AP; left wrist radiograph; pediatric patient (girl, age 15.8); 652 by 976 pixels —

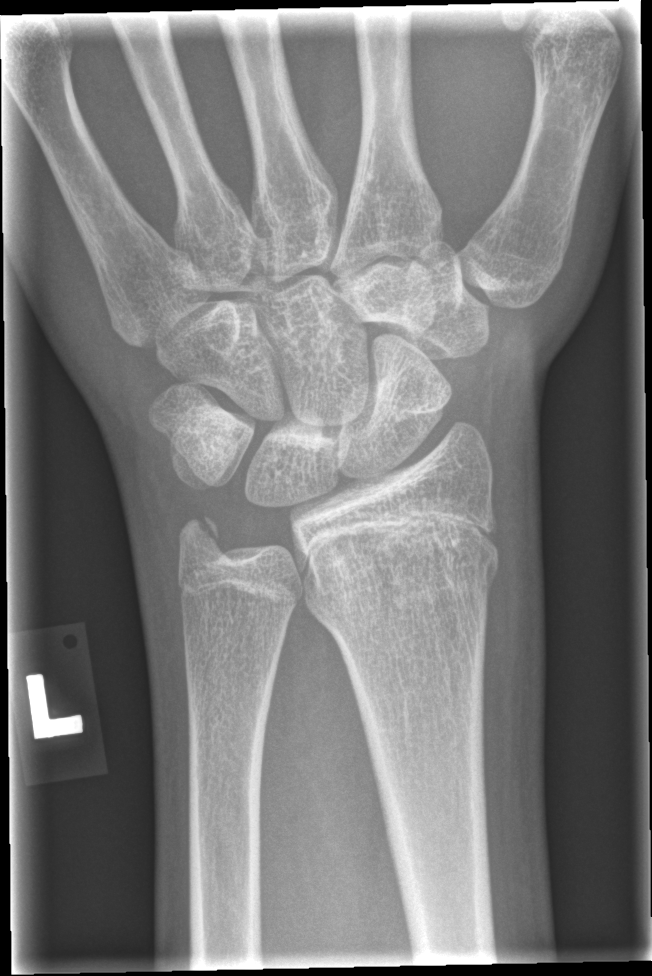
{"ao": "23r-M/2.1; 23u-E/7", "fracture": "298,524,504,613; 172,507,239,573"}